Lateral, R wrist radiograph, 11.5-year-old boy, acquired on Siemens.
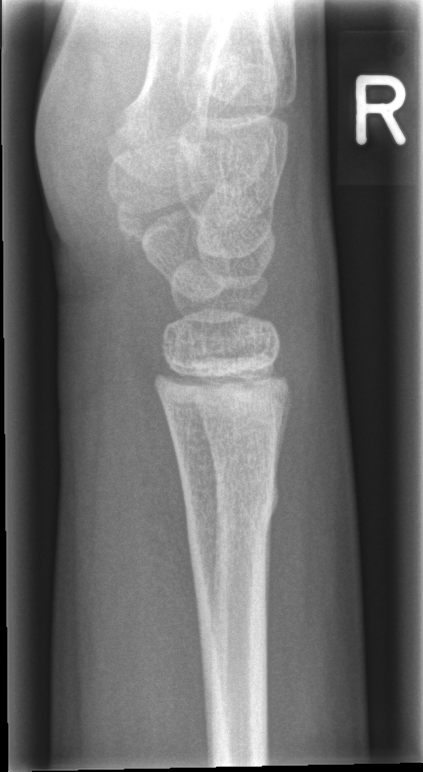

fracture: <182,474>-<282,528>
ao: 23r-M/2.1